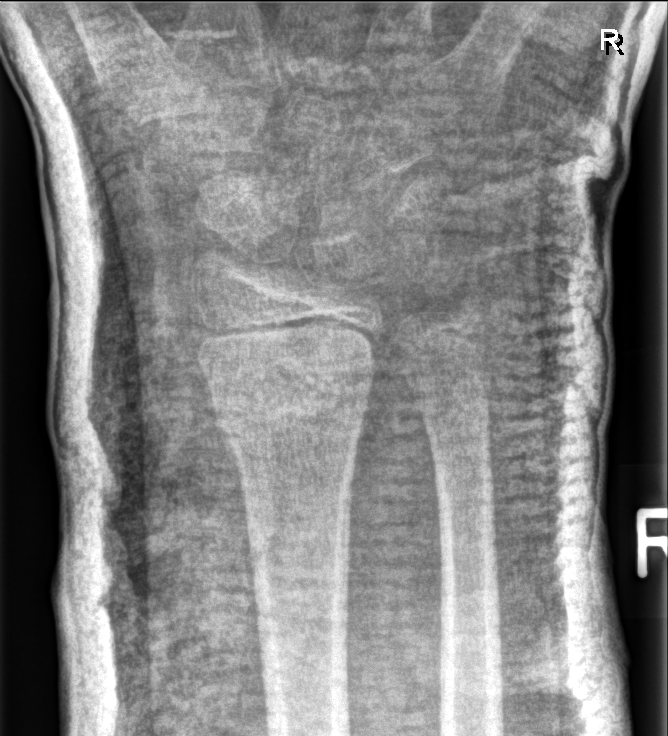
Rt wrist X-ray | PA projection | follow-up study | in cast | acquired on Siemens
Fx: bbox(207, 376, 373, 456).